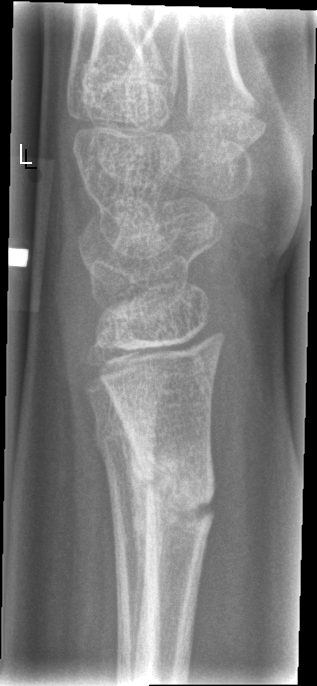

Lt wrist plain film, lateral
periosteal thickening = [109, 396, 148, 681]
bone fracture = 2 @ [129, 450, 217, 534], [89, 424, 158, 458]